L plain radiograph of the wrist | PA/AP | image 73.6 mm wide —
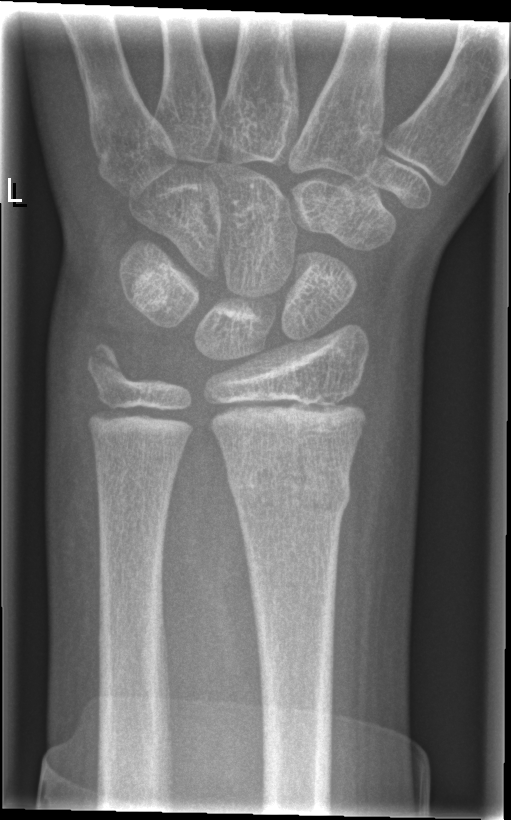
Two bone fractures at 224,460,353,518 | 81,336,139,401.